Lat view; right wrist XR; age 1.7 y, male —

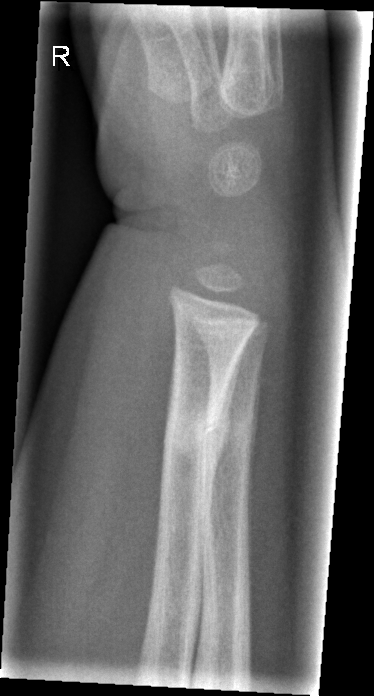
AO classification = 23-M/2.1
Fx = [x1=162, y1=403, x2=230, y2=467]; [x1=221, y1=407, x2=260, y2=457]
Periosteal reaction = 2 @ [x1=202, y1=363, x2=238, y2=518]; [x1=248, y1=390, x2=257, y2=490]